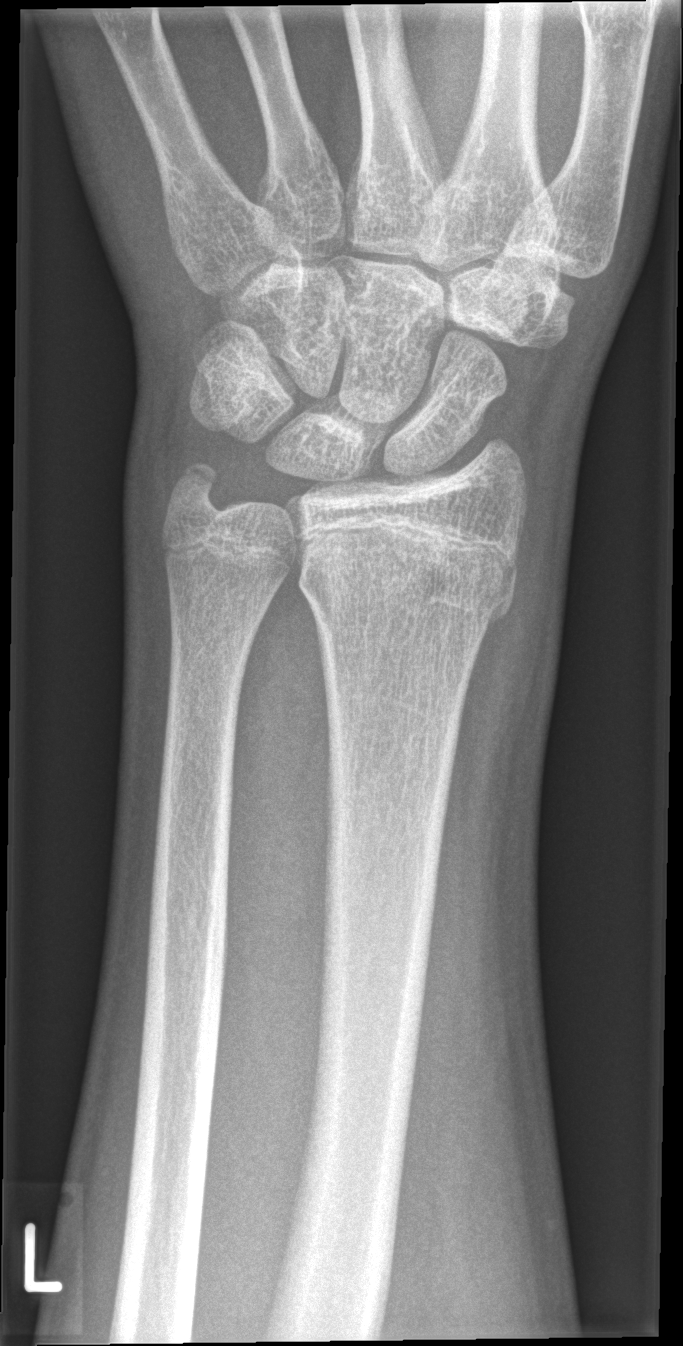

L wrist XR
{
  "_coords": "pixel coordinates, top-left origin, xyxy",
  "fracture": "292,530,519,637 | 163,452,232,519",
  "ao": "23r-M/3.1; 23u-E/7"
}